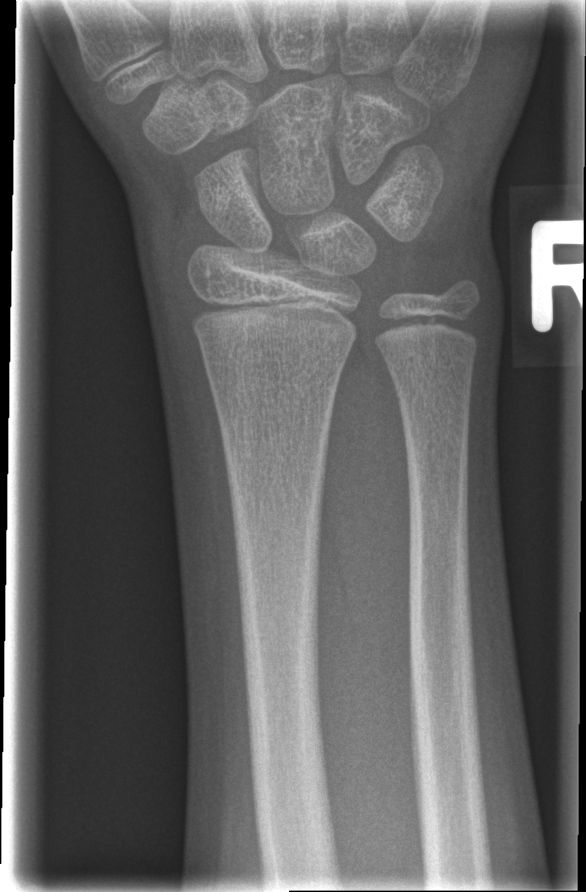
PA view, right wrist plain film, 10y F, 84.4 mm image width.
FINDINGS: No fracture annotation.